Lateral view; left plain radiograph of the wrist; age 16.8 y, girl; image width 58.0 mm; image size 403x1114 — 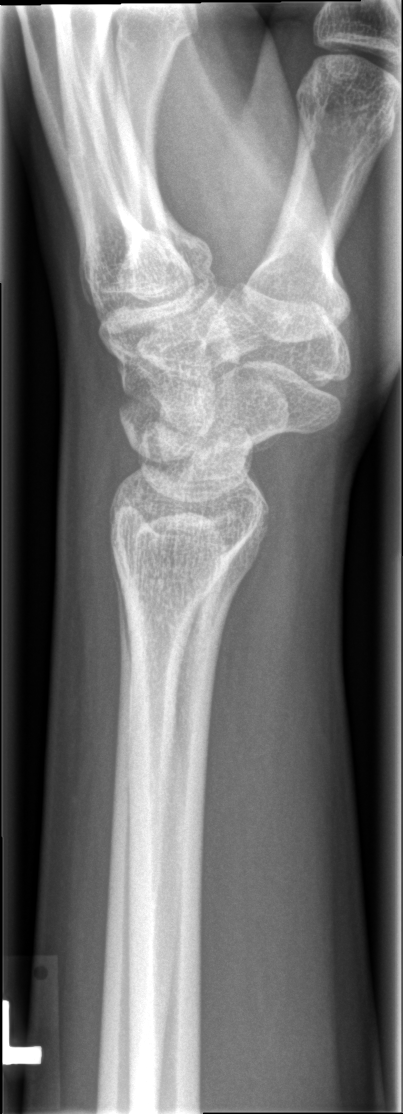

FINDINGS: Fracture: none labeled.